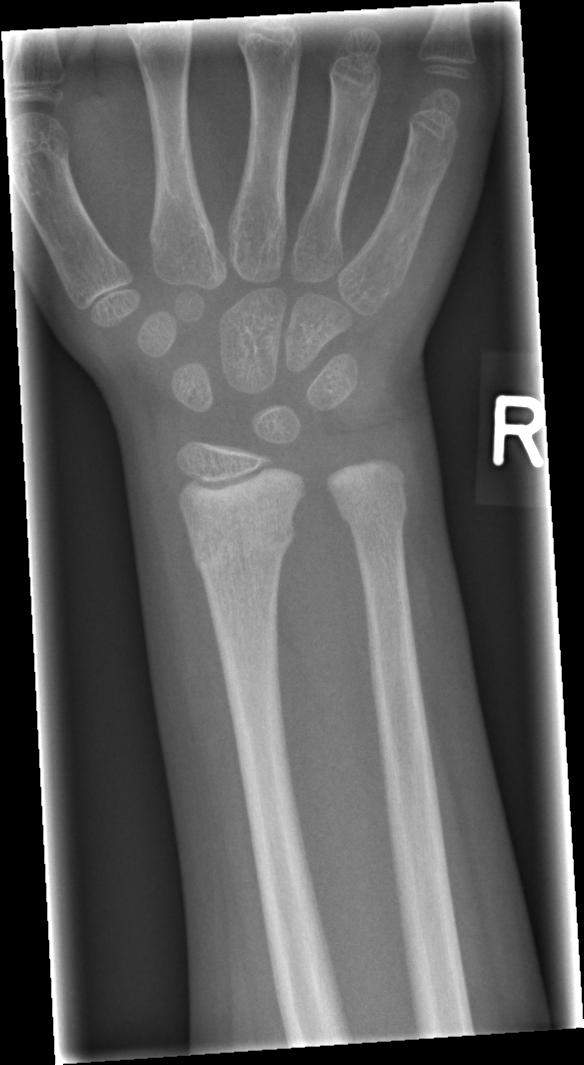

R plain radiograph of the wrist · AP · image size 584x1065:
(bounding boxes in image-pixel xyxy)
AO/OTA = 23-M/2.1
fracture = 2 @ bbox(185, 502, 299, 578) bbox(331, 480, 412, 537)